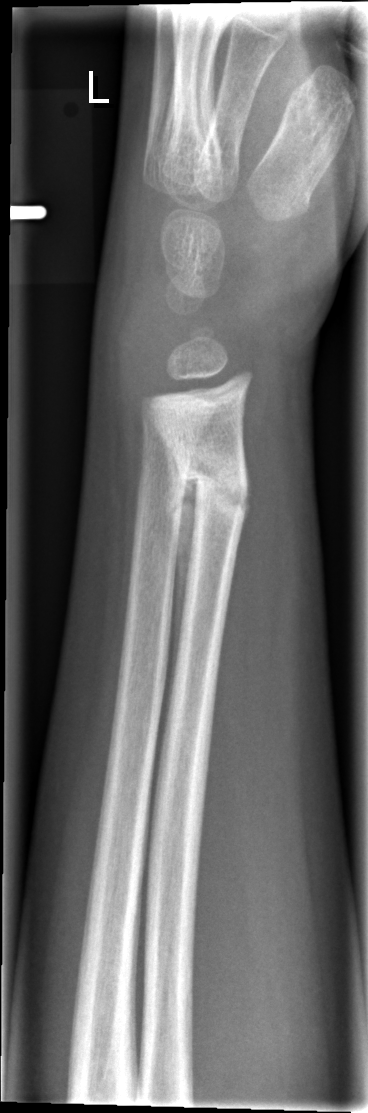
Left wrist radiograph · lateral projection · subsequent exam · acquired on Siemens · 368 x 1113 px
FINDINGS — Osteopenia. Bone fracture — (left=170, top=440, right=254, bottom=529). AO code 23r-M/3.1.